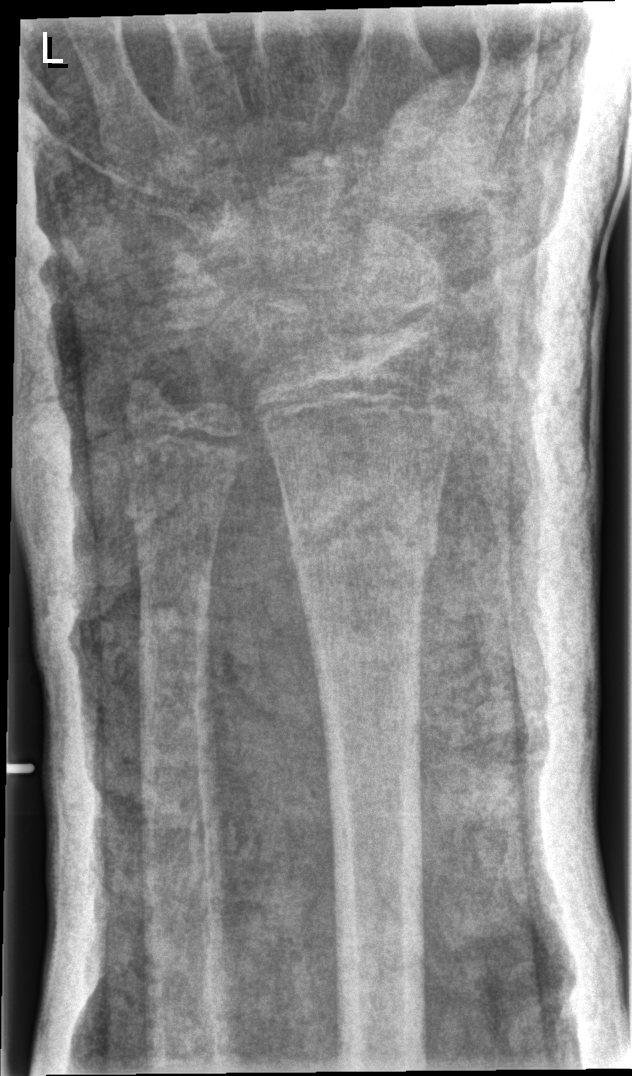
Lt wrist plain film | PA/AP | pediatric patient (boy, age 11.9).
FINDINGS — One bone fracture at [285, 479, 439, 580]. AO/OTA classification: 23r-M/3.1; 23u-E/7.